Posteroanterior; Lt wrist radiograph; detector: Siemens; 527x916:
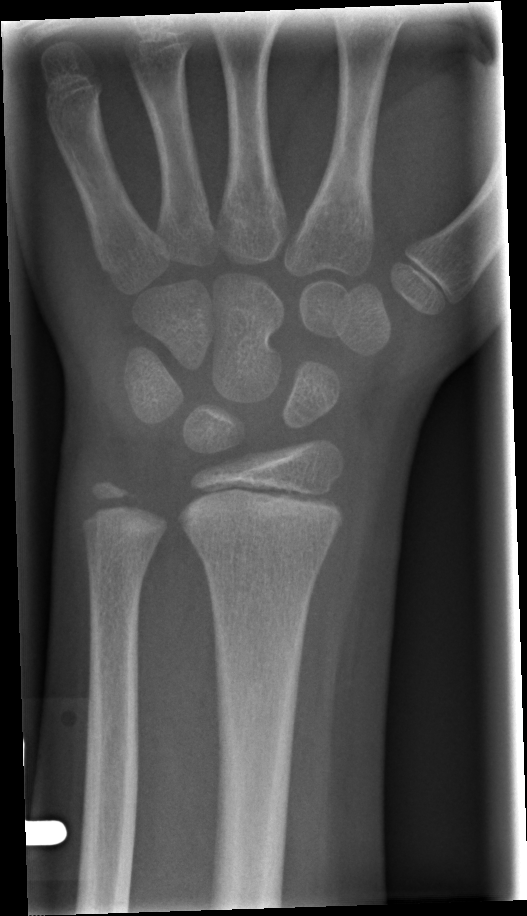 Bone fracture — [x1=192, y1=529, x2=330, y2=579]. AO/OTA classification: 23r-M/2.1.